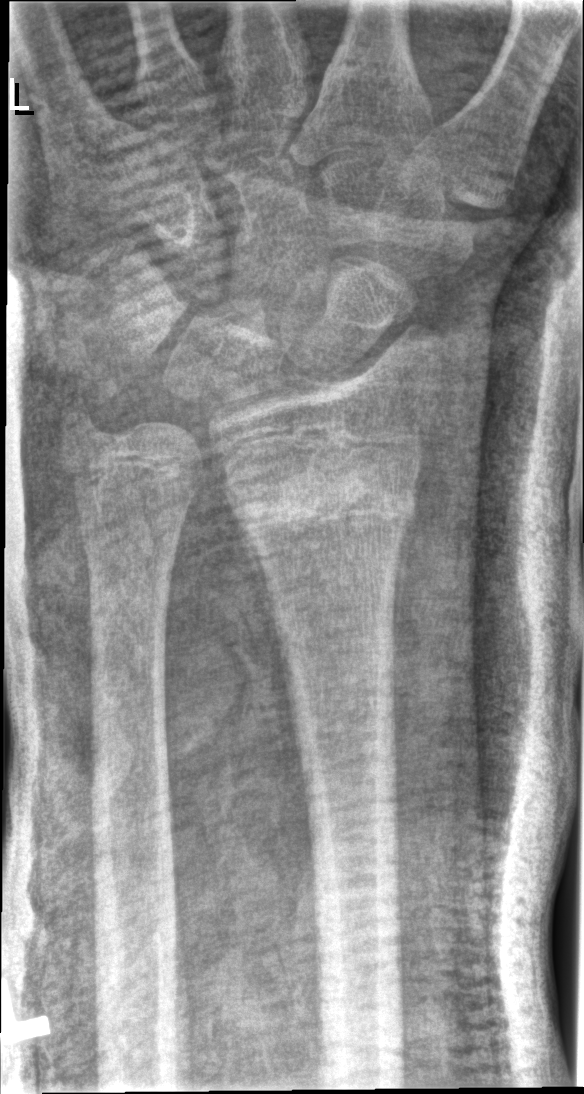
PA projection | left wrist plain radiograph of the wrist | age 15.6 y, male | cast in situ —
fracture: 1 @ (230, 458, 426, 560)